Left wrist plain film, posteroanterior view —

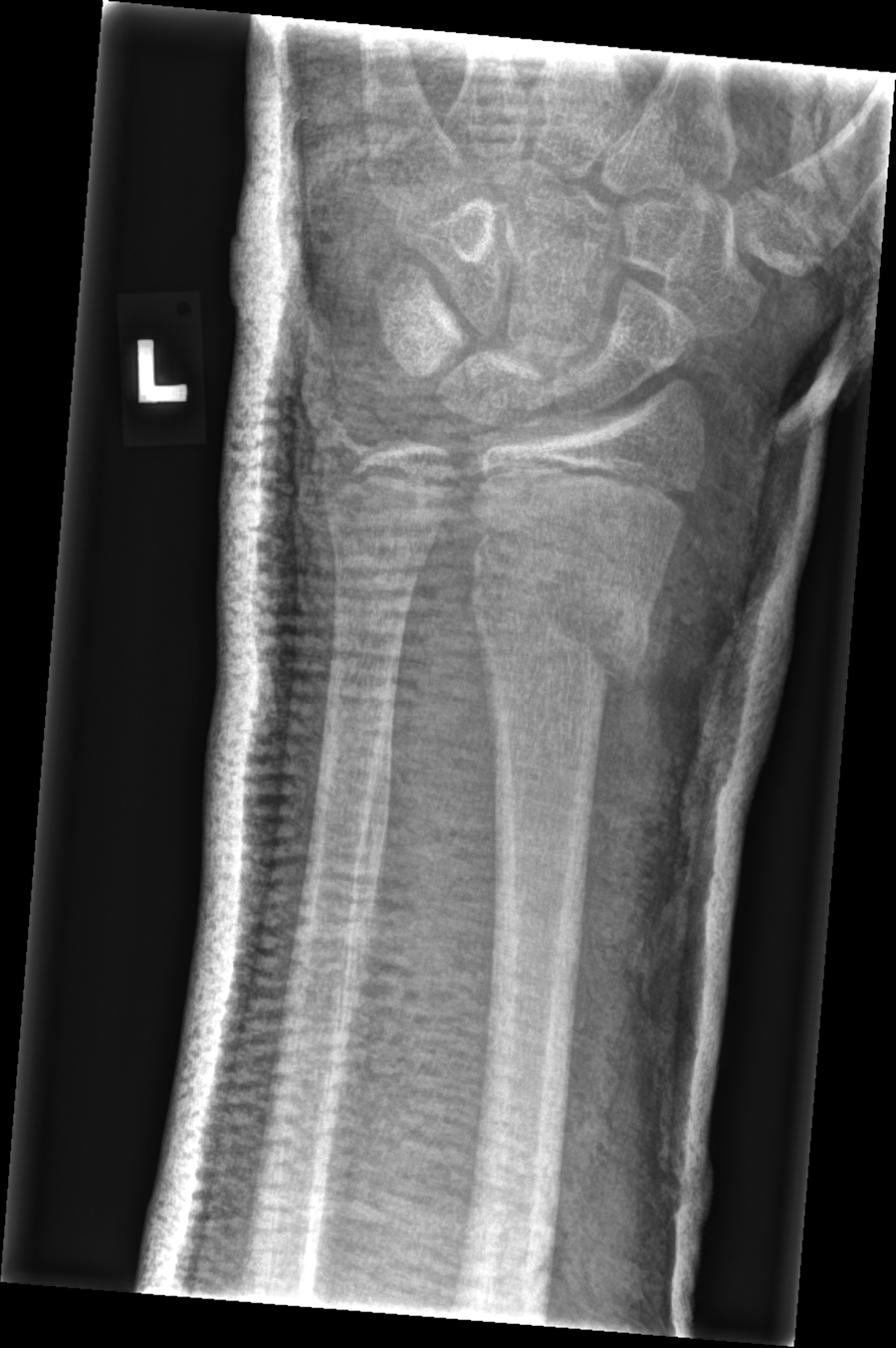
Bone fracture — [465, 547, 649, 702].